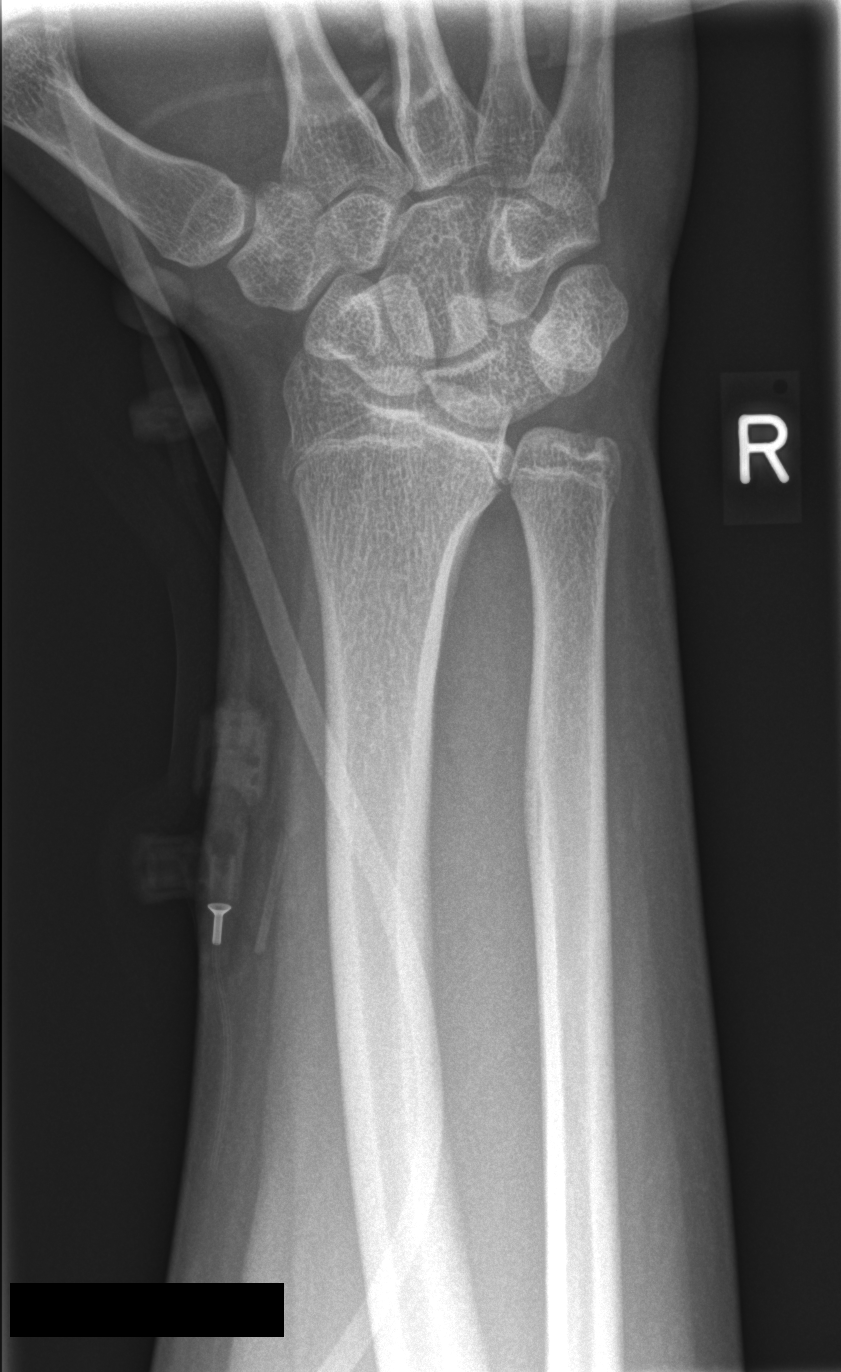 Rt wrist XR, frontal projection, 15.7-year-old male, image size 841x1372 —
Fracture: none labeled
FB: [x1=201, y1=695, x2=267, y2=961]